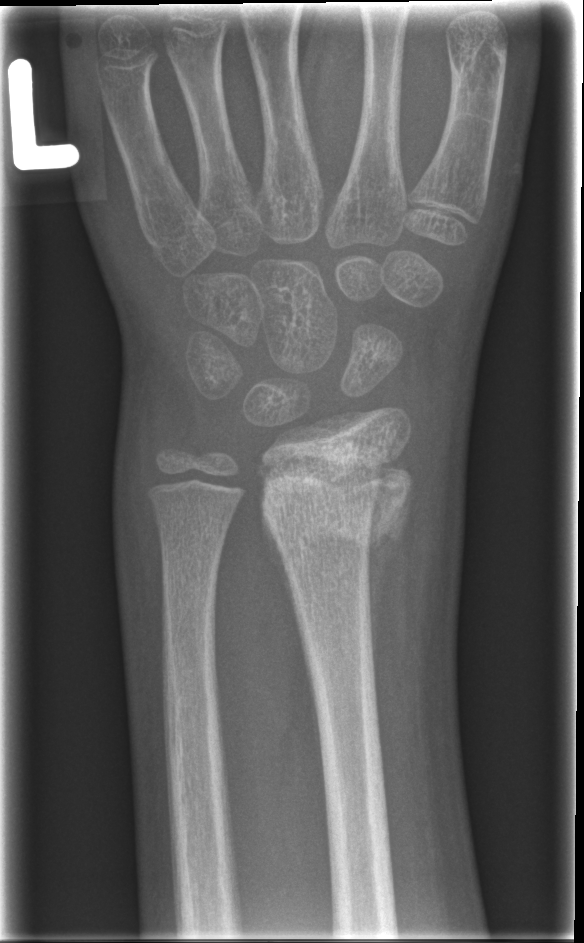
Lt plain radiograph of the wrist; PA view
Fx = (left=253, top=443, right=416, bottom=561)